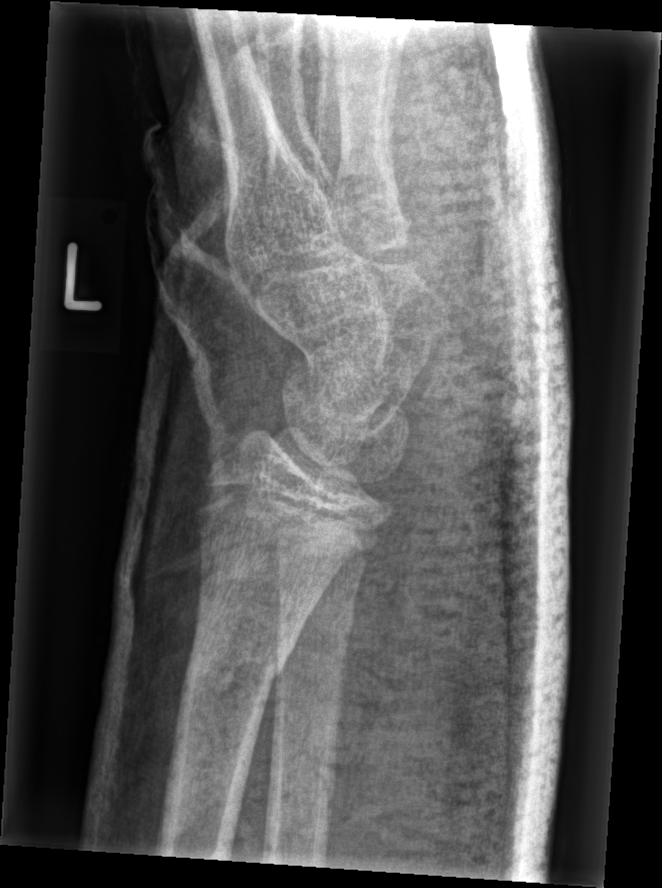
Lateral view, left wrist X-ray, female, 10.2 yo, detector: Siemens
Fracture classified AO/OTA 23-M/2.1. Bone fracture — [x1=178, y1=622, x2=293, y2=707].